Left wrist XR | lateral view | age 11.3 y, female | Siemens | 73.6 mm image width
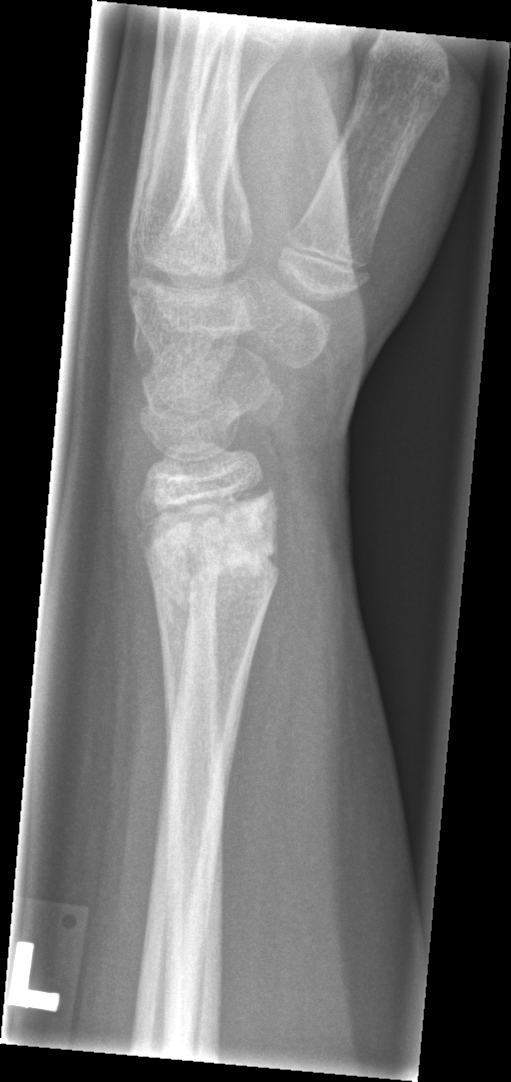 * AO/OTA classification: 23r-M/3.1; 23u-M/2.1; 23u-E/7.
* Bone fracture identified at [x1=144, y1=492, x2=288, y2=615].